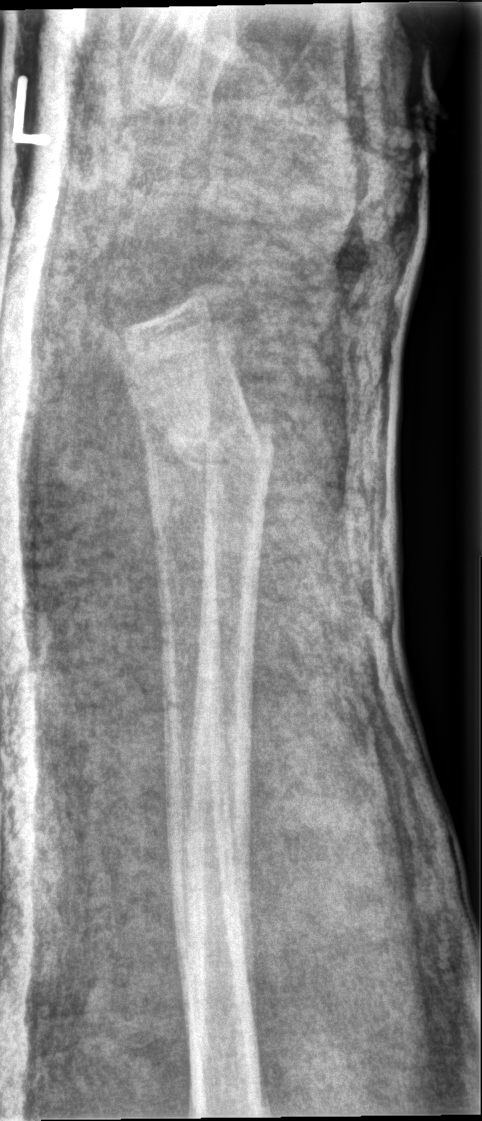
Lt wrist X-ray · lateral · 482 x 1121 px:
Fx identified at (left=164, top=418, right=280, bottom=465).